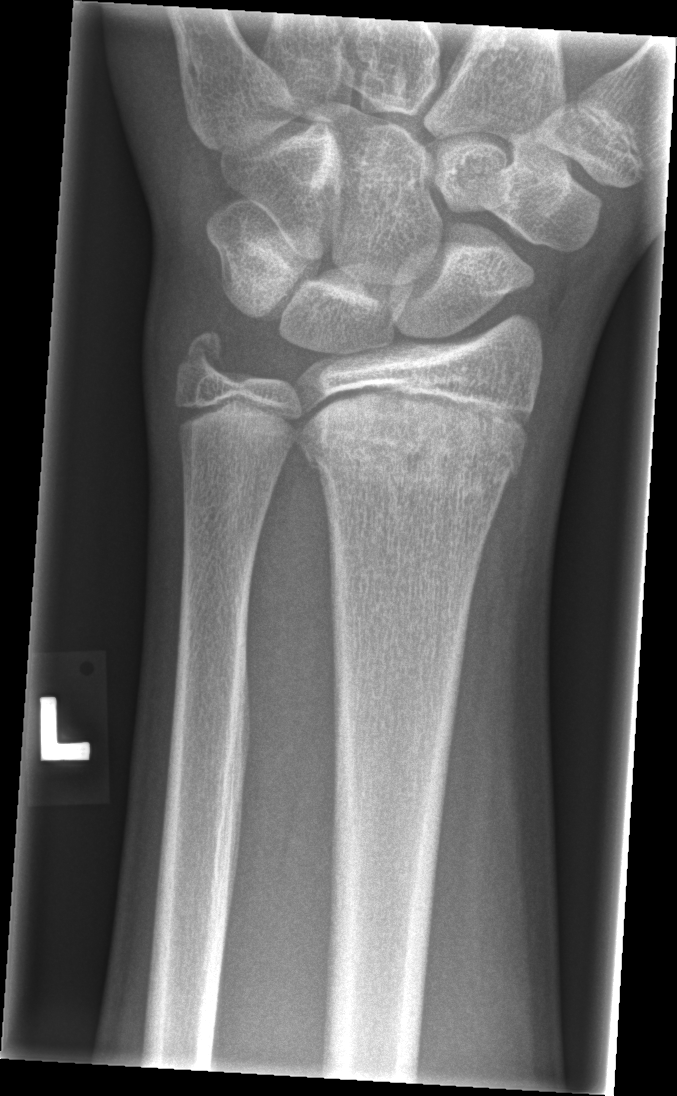
L wrist XR, frontal view, boy, 13.6 yo, initial study, Siemens:
Pixel coordinates, top-left origin, xyxy. Fx: [x1=302, y1=404, x2=524, y2=509], [x1=172, y1=316, x2=241, y2=395].